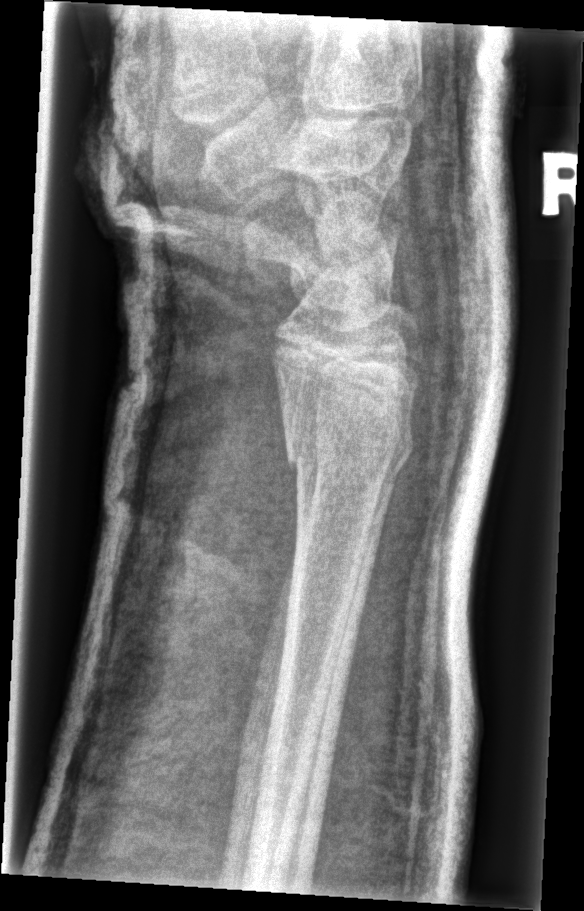

Lateral projection · Rt wrist X-ray · 12.9-year-old girl · follow-up study · in cast —
FINDINGS: (pixel coordinates, top-left origin, xyxy) Fracture classified AO/OTA 23r-M/3.1; 23u-E/7. Fx: (281, 407, 417, 480).